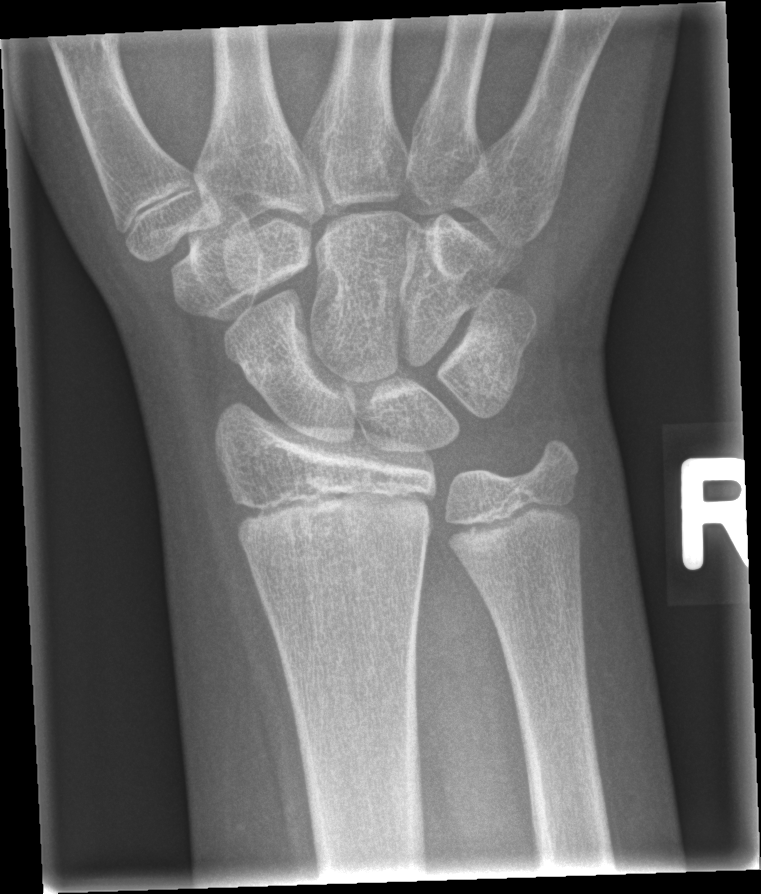 PA; Rt wrist plain film; initial study; Siemens
AO code: 23r-M/2.1
Fx: present but not clearly seen in this view